Right wrist X-ray · lateral view · girl, 8.5 yo · image 99.2 mm wide: 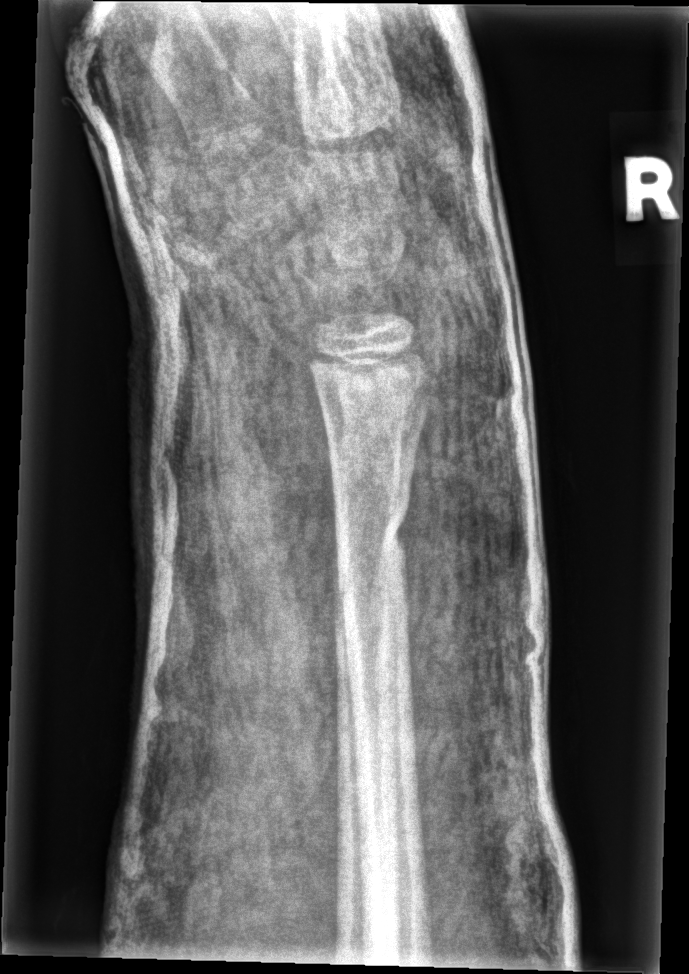

(pixel coordinates, top-left origin, xyxy)
Bone fracture = (330, 489, 413, 588)
AO code = 23r-M/3.1; 23u-M/2.1